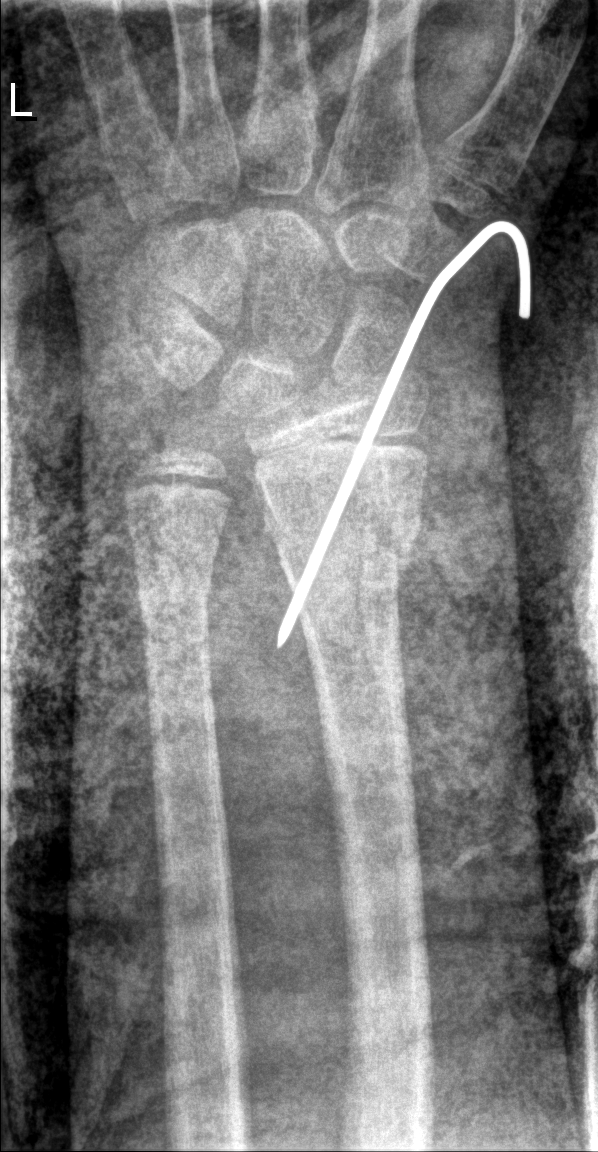 Posteroanterior projection; left wrist radiograph; 598 by 1152 pixels
* Metal identified at 273 220 532 651.
* Two fractures at 257 457 430 611; 132 550 222 634.
* AO code 23r-M/3.1; 23u-M/2.1.